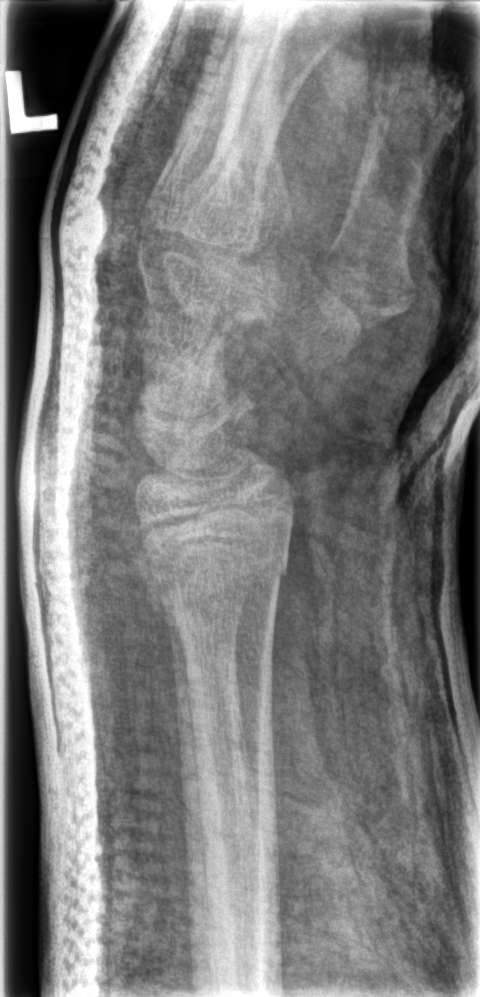 Lat | L wrist radiograph | image size 480x997.
- Bone fracture — <128,528>-<293,623>.